Right wrist radiograph | PA/AP view:
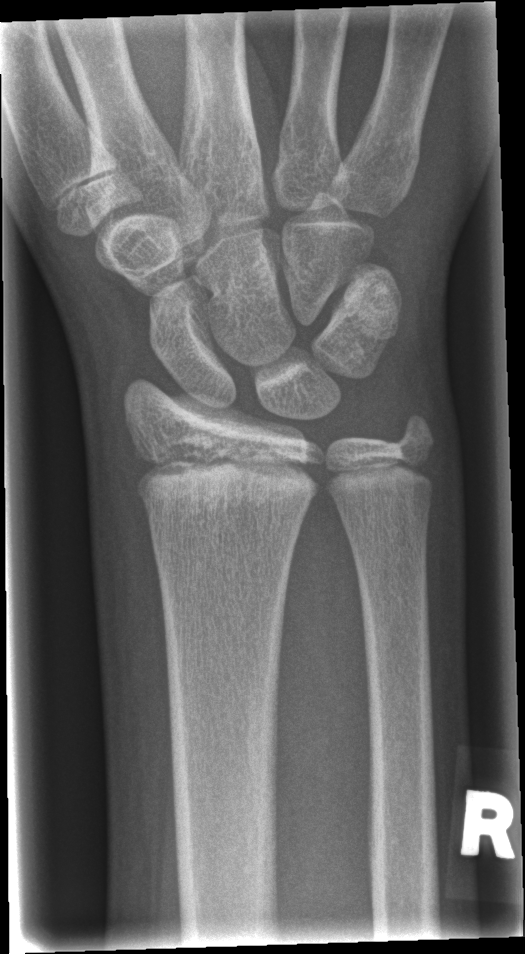 Q: Any fracture seen?
A: No fracture annotation